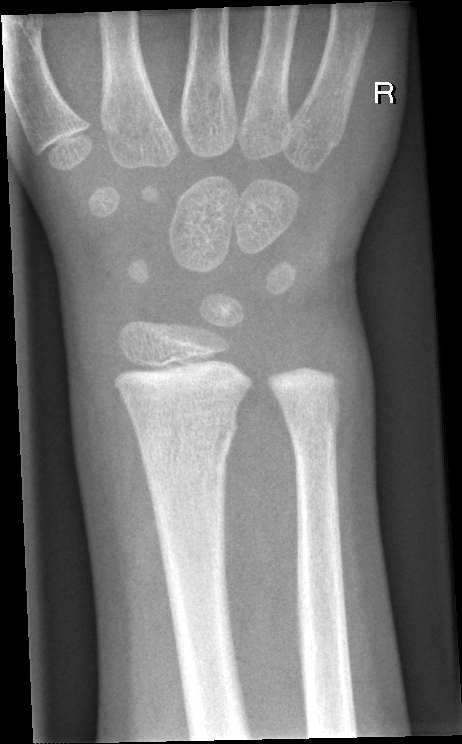
PA view, right wrist X-ray, female, 4.7 yo, presentation radiograph, detector: Siemens
fracture: 134 411 242 465; 281 397 343 447